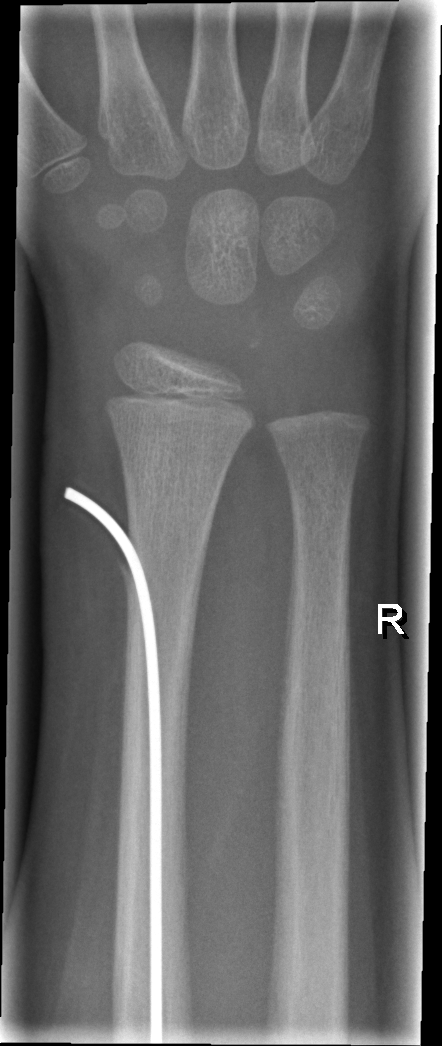 PA/AP projection, R plain radiograph of the wrist, follow-up —
Metallic implant identified at [x1=60, y1=483, x2=166, y2=1045]. No fracture bounding box.